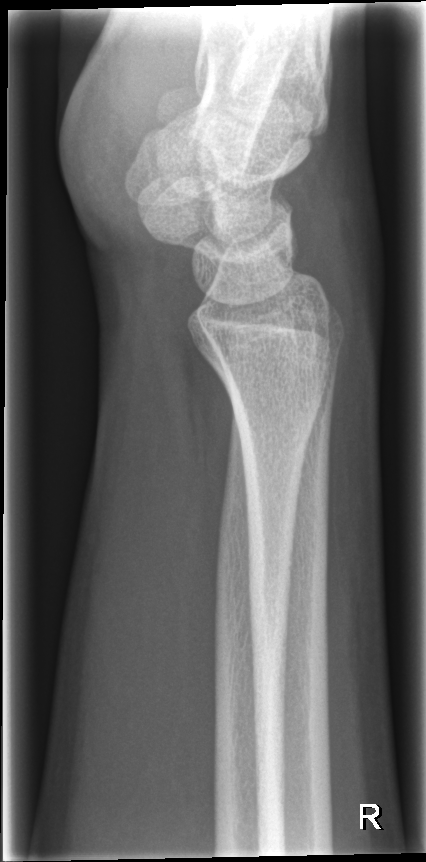

Lat view; R wrist plain film; 16.3-year-old female
Fracture: none labeled.